Right pediatric wrist radiograph, lateral view.

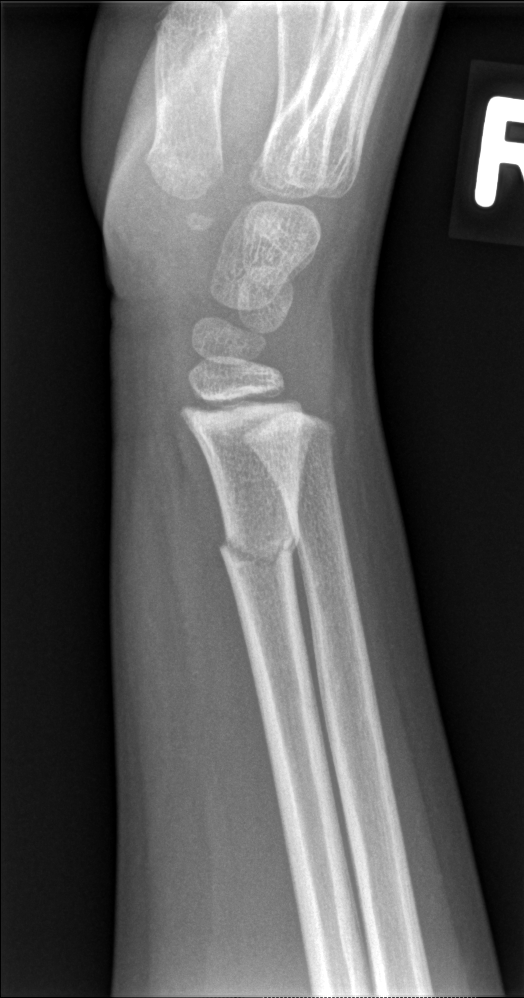

(coordinates are [x1, y1, x2, y2] in image pixels)
Fx: <213,520>-<304,574>